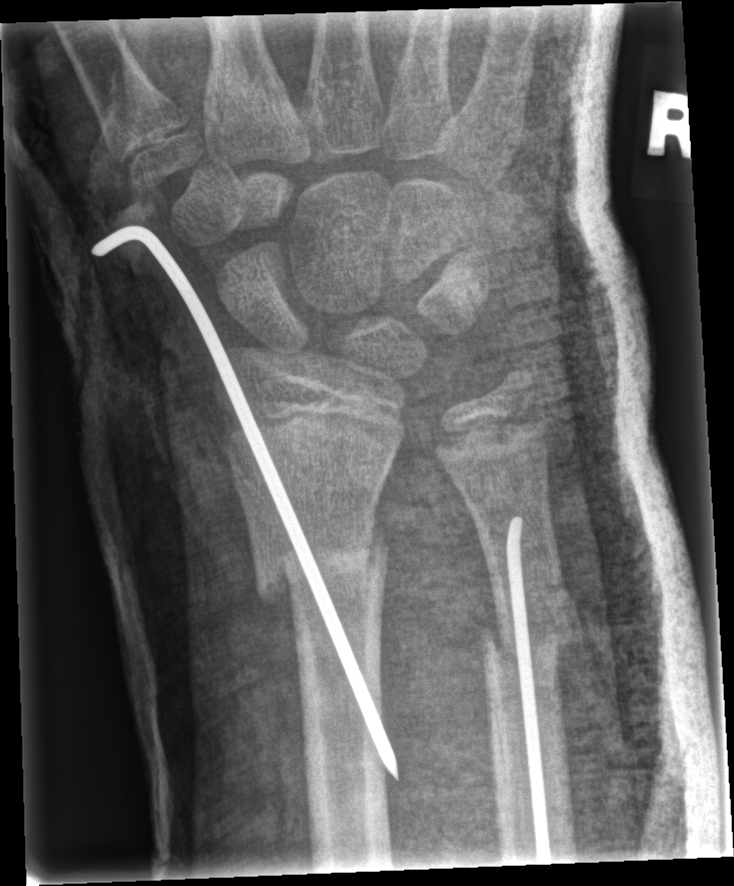 Rt wrist X-ray · PA/AP view · follow-up study · in cast
FINDINGS — Hardware: (85, 222, 404, 780) (502, 512, 554, 868). Fx identified at (246, 522, 392, 607) (474, 598, 588, 673).